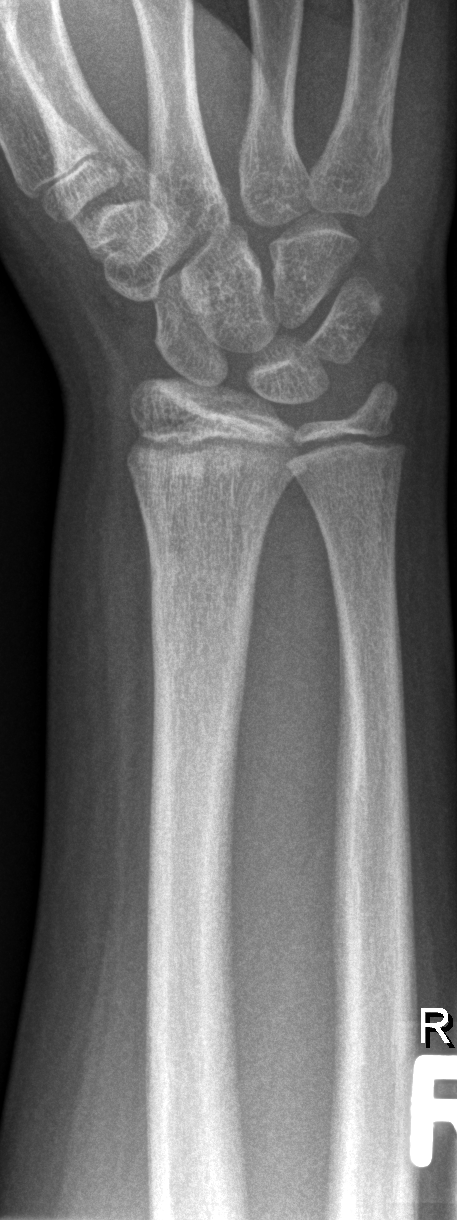
Right wrist radiograph · PA/AP view · Siemens —
Coordinates are [x1, y1, x2, y2] in image pixels.
AO/OTA classification: 22r-D/1.1.
Fracture identified at <142,549>-<260,730>.
One periosteal reaction at <140,502>-<155,842>.